Frontal projection; R wrist plain film; 10.2-year-old girl; follow-up; Siemens
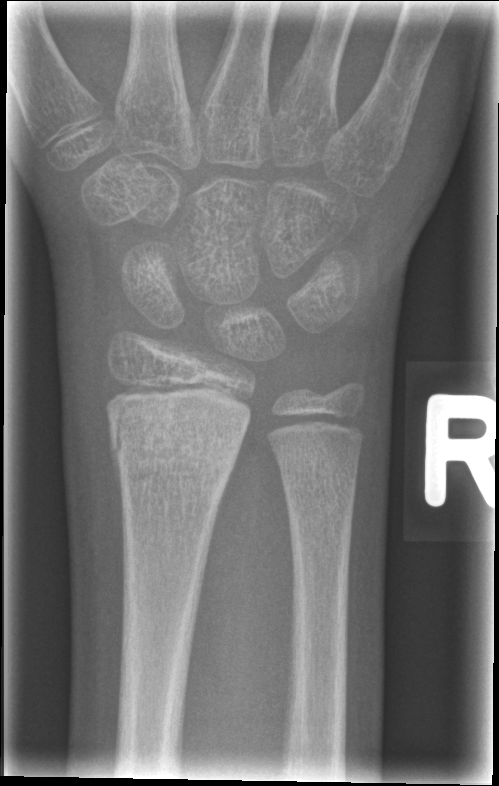
AO code 23r-M/3.1; 23u-M/2.1.
Fracture — 106,410,244,480.